Lt wrist XR; PA/AP view; subsequent exam

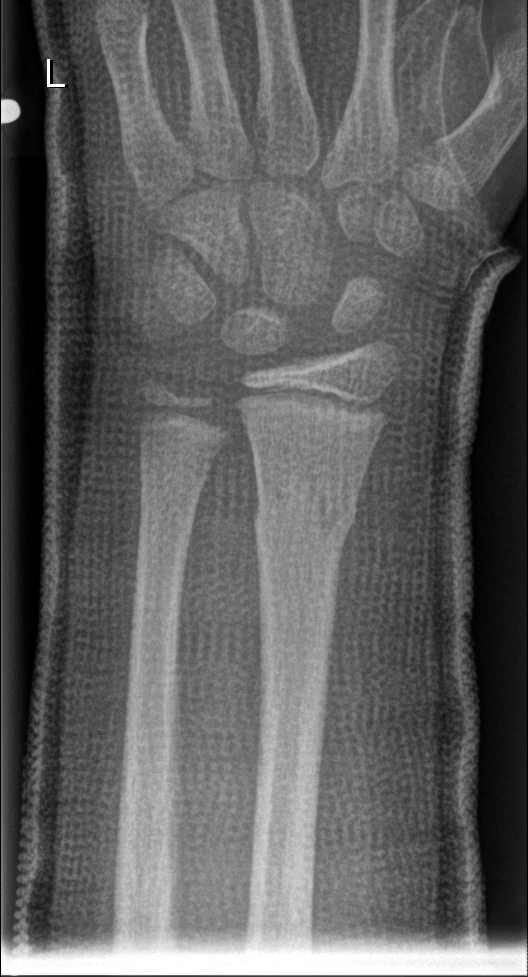
* Bone fracture: bbox(253, 479, 360, 555).